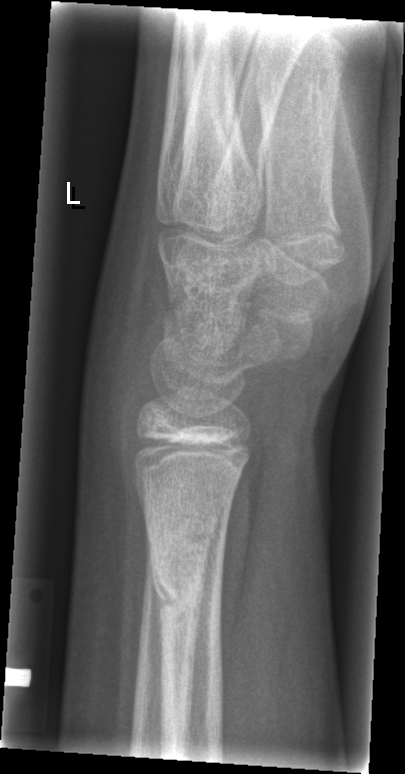 Lateral view | L plain radiograph of the wrist | 9.6-year-old girl | follow-up:
Findings: Reduced bone mineral density. Fx: [x1=141, y1=529, x2=223, y2=636].